Left wrist radiograph; lat; 10.2-year-old female: 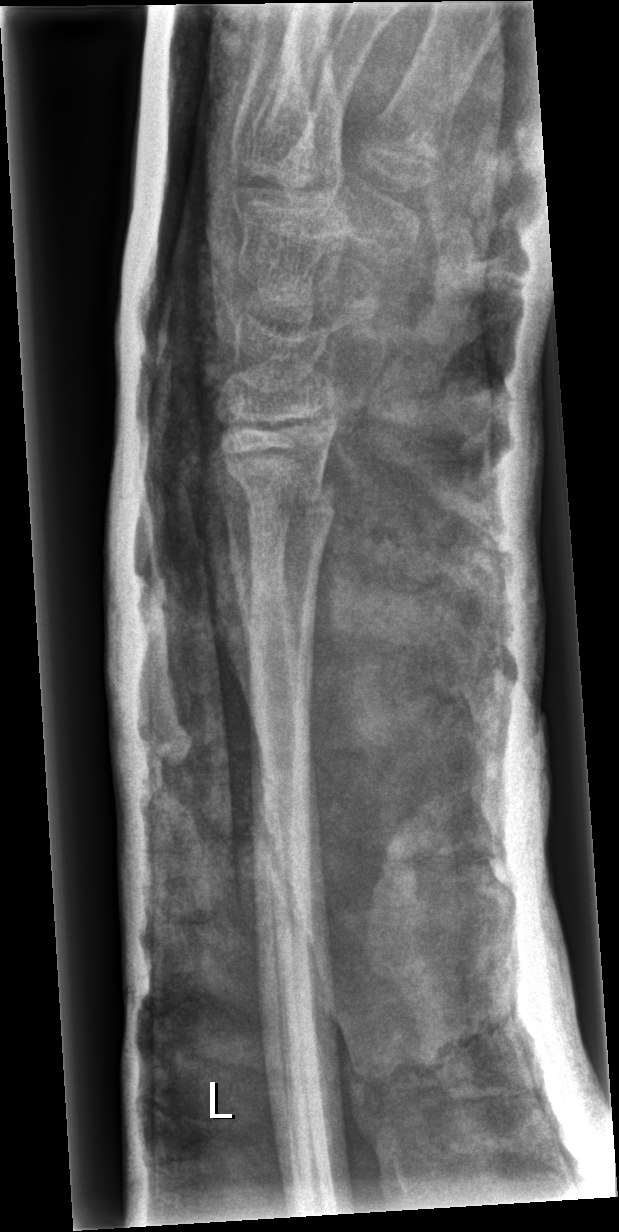
Bone fracture = bbox(221, 461, 341, 534)